PA/AP, R plain radiograph of the wrist, age 14.2 y, female, presentation radiograph, image size 645x1252.

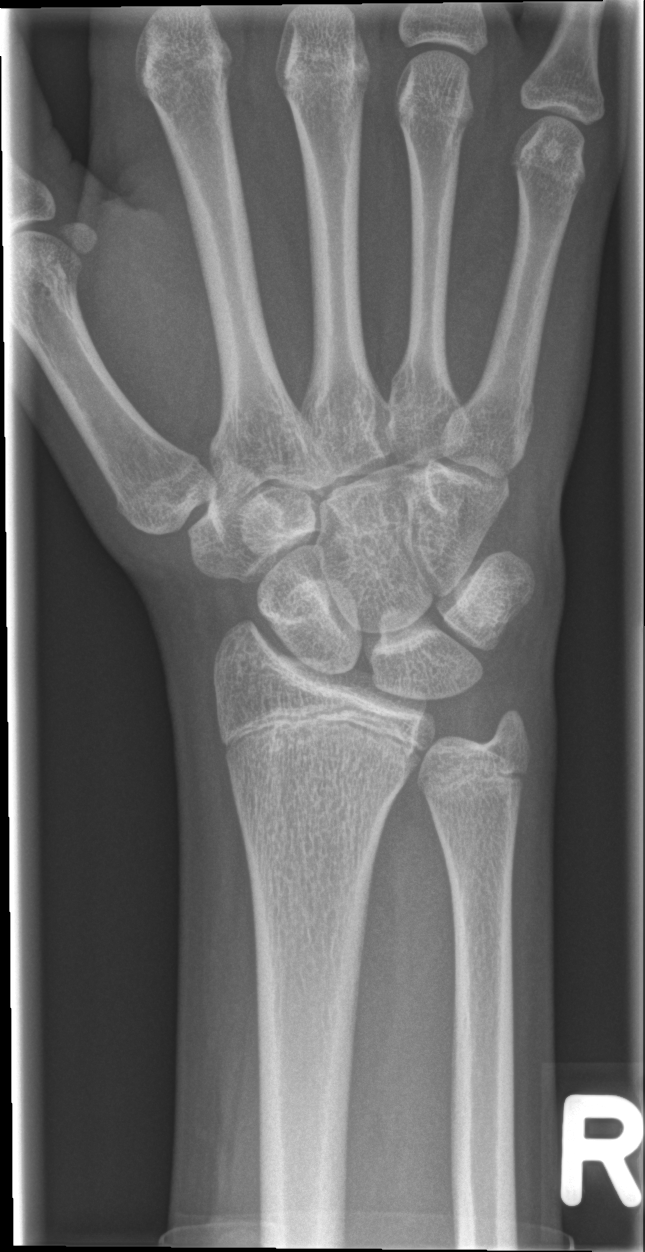 No fracture labeled.